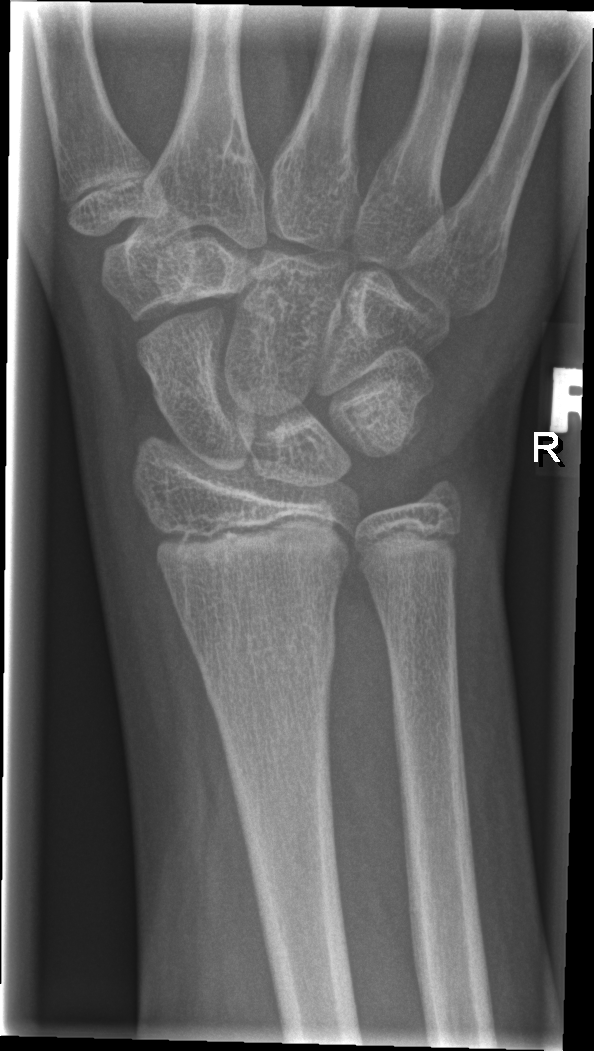 Rt plain radiograph of the wrist; PA; age 14.1 y, boy; image 85.5 mm wide
FINDINGS: Fx — [x1=193, y1=621, x2=340, y2=698].